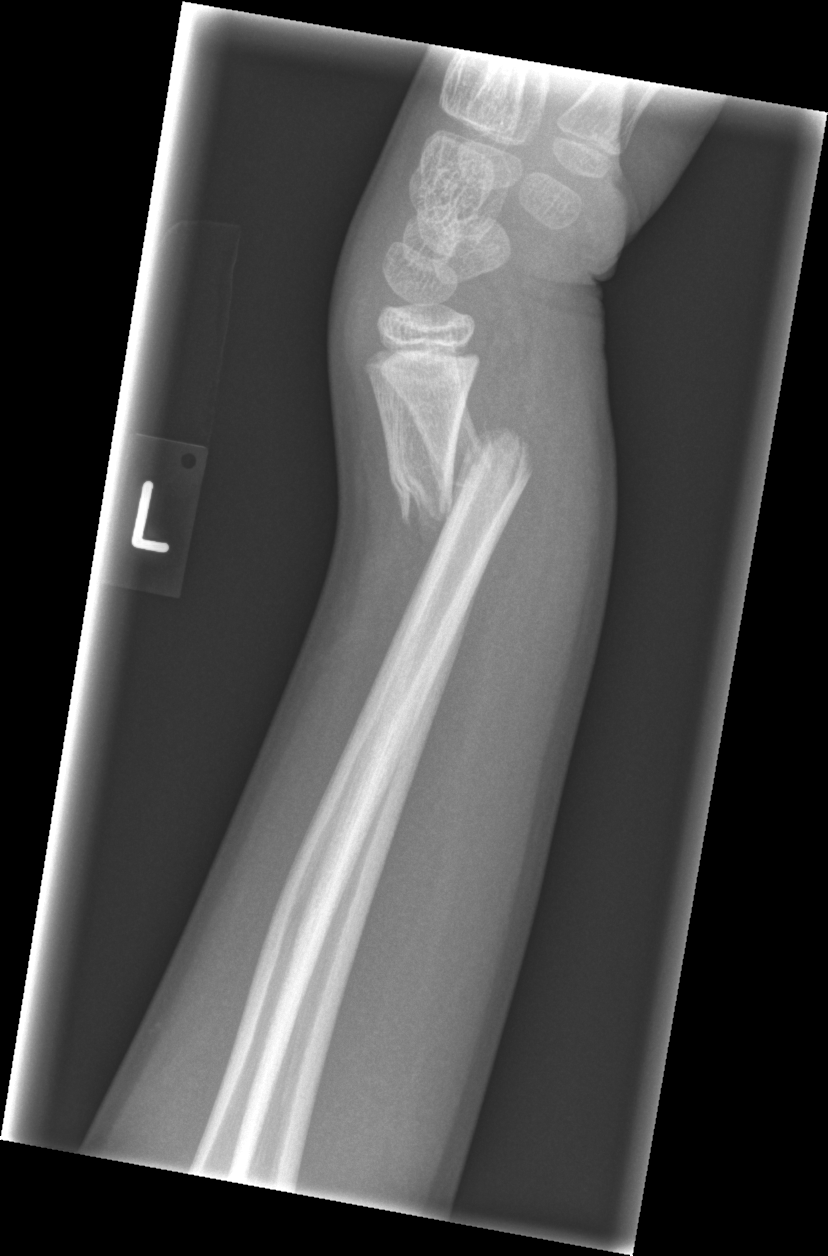
Lateral; Lt pediatric wrist radiograph; 8.9y M; presentation radiograph; image width 119.2 mm
  # pixel coordinates, top-left origin, xyxy
  fracture: 1 @ [383, 422, 536, 529]
  ao: 23-M/3.1